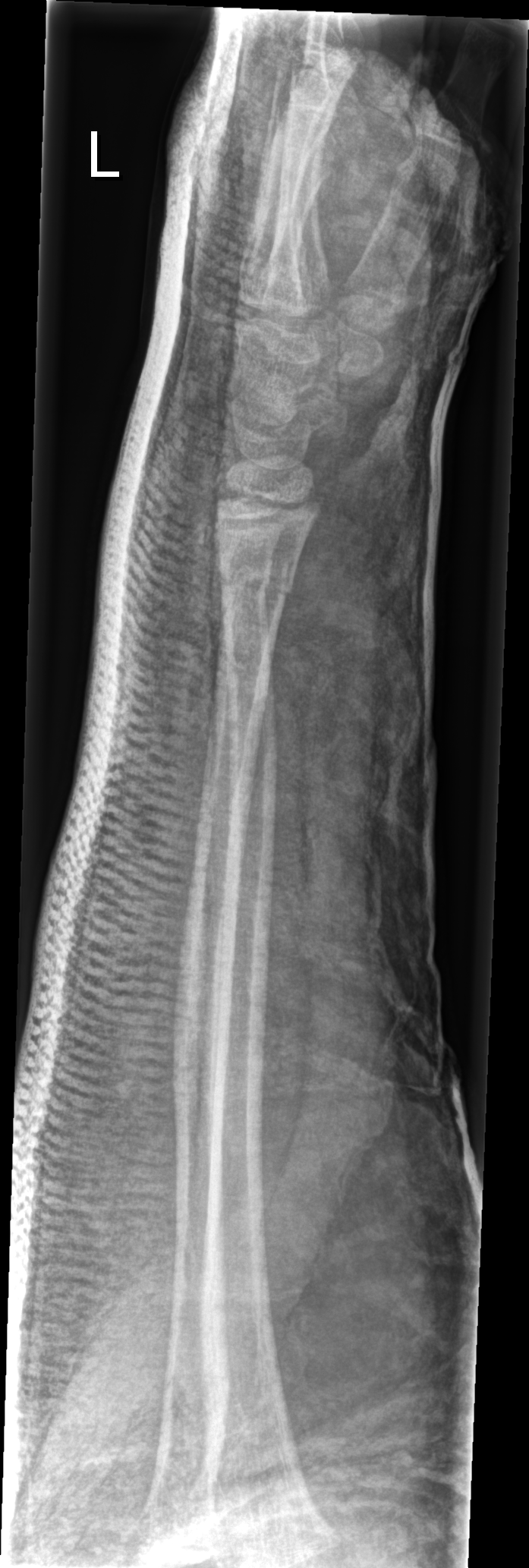
Left wrist XR, lat projection, male, 10.3 yo, follow-up, in cast, 529 x 1568 px
Coordinates are [x1, y1, x2, y2] in image pixels. Bone fracture identified at <217,559>-<298,612>.